Posteroanterior projection | right plain radiograph of the wrist | pediatric patient (girl, age 16.1) | Siemens:

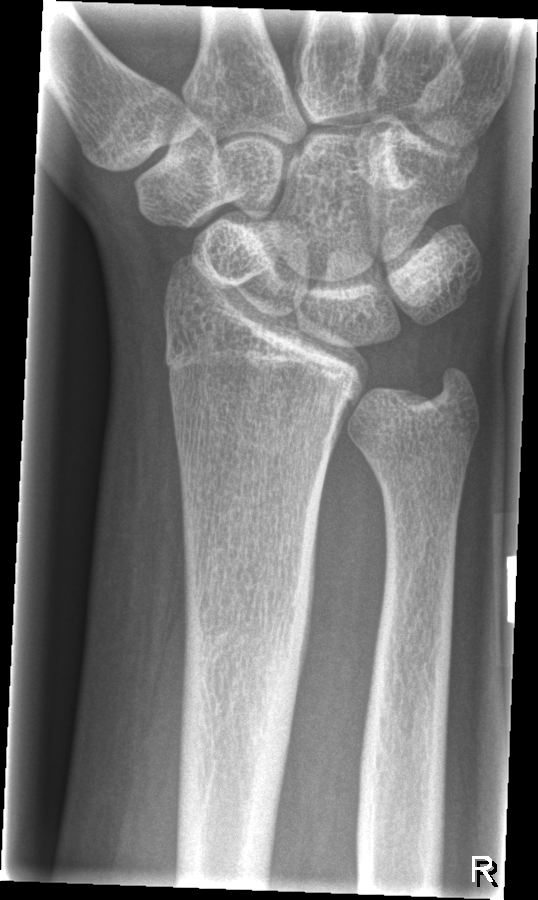

- Bone fracture — [x1=171, y1=577, x2=309, y2=820].